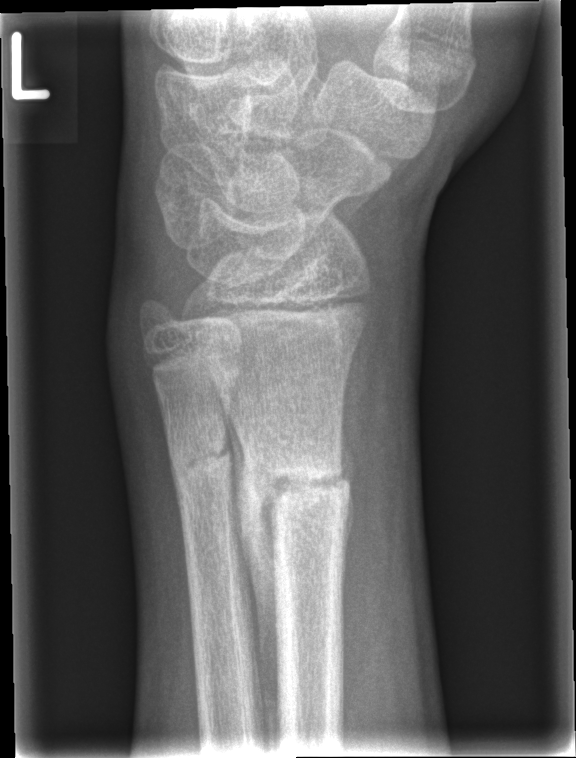 Lateral, L wrist plain film.
Findings: AO code 23-M/3.1. Reduced bone mineral density. Periosteal reaction — (left=212, top=374, right=281, bottom=745); (left=339, top=405, right=356, bottom=611). Fx: (left=237, top=453, right=357, bottom=561), (left=168, top=429, right=240, bottom=498).